PA/AP projection; left wrist plain film; index exam. 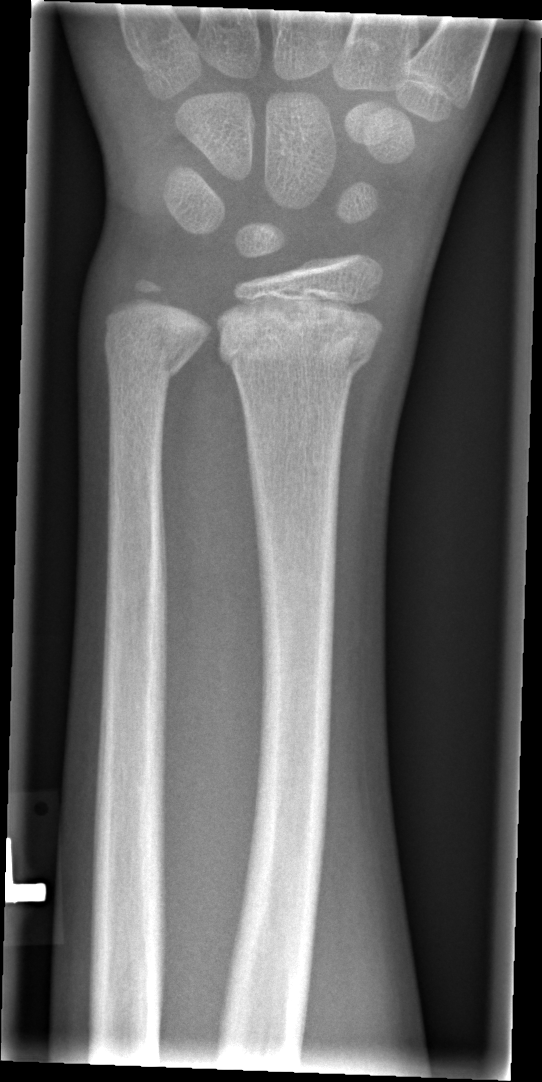

FINDINGS: (pixel coordinates, top-left origin, xyxy) AO code 23-M/3.1. Fx: 217 292 386 377; 100 301 215 386.